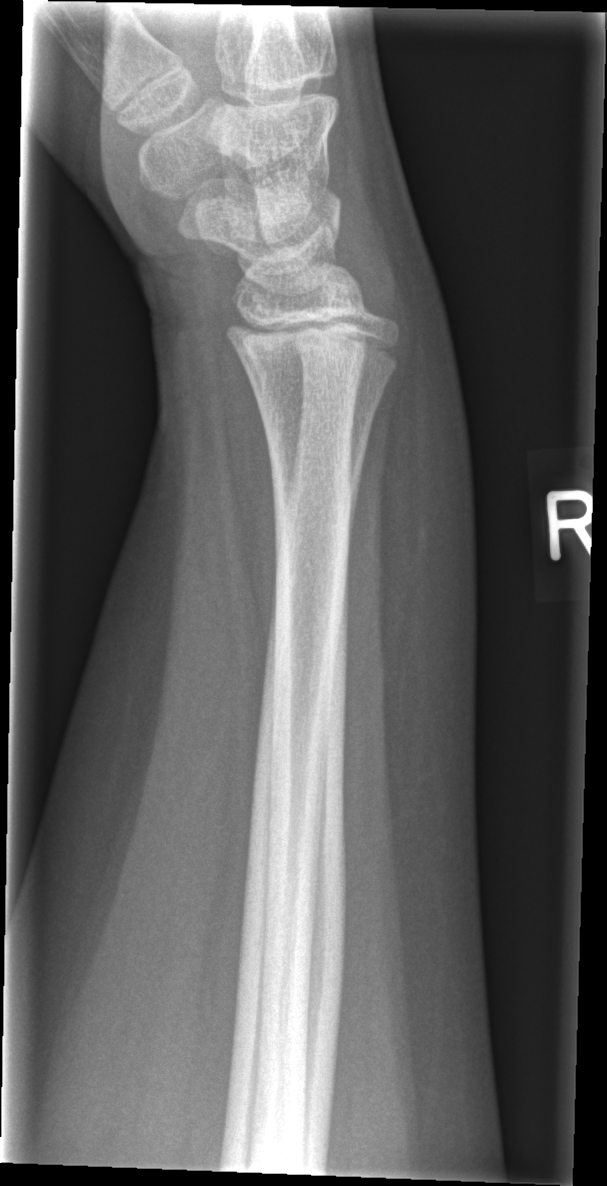 R wrist XR; age 12.5 y, male; presentation radiograph.
* Fx: none.